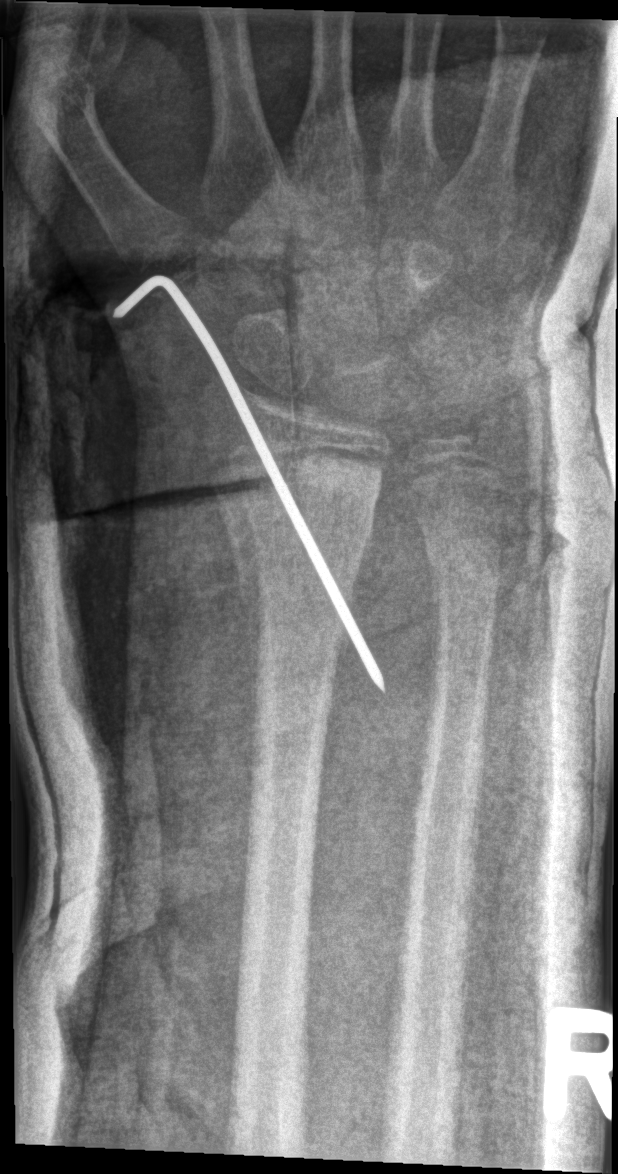
PA view | Rt wrist plain film | 10.3y F | acquired on Siemens —
AO/OTA = 23r-E/2.1; 23u-M/2.1
bone fracture = [x1=208, y1=455, x2=386, y2=611], [x1=422, y1=536, x2=507, y2=604]
metallic implant = [x1=112, y1=275, x2=386, y2=695]